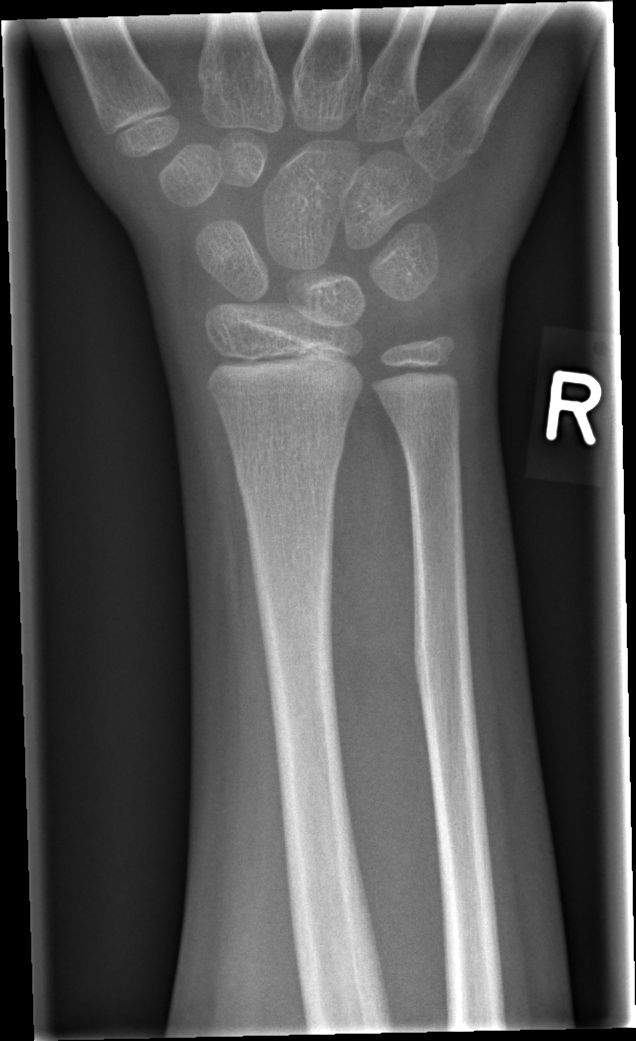

PA/AP projection | R pediatric wrist radiograph | acquired on Siemens | image width 91.6 mm —
Bounding boxes in image-pixel xyxy. Fracture: 226 420 347 486. Fracture classified AO/OTA 23r-M/2.1.